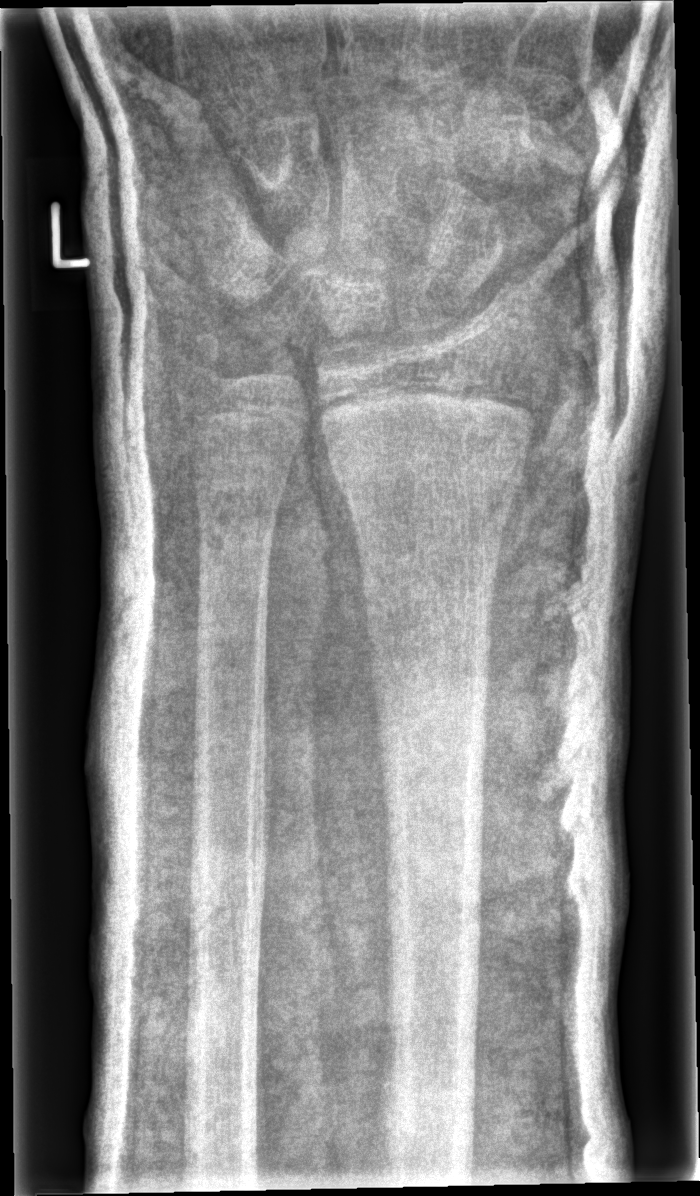 Left wrist plain radiograph of the wrist; PA projection; cast present; image 100.8 mm wide —
(bounding boxes in image-pixel xyxy)
bone fracture = (left=325, top=427, right=527, bottom=520) (left=173, top=326, right=240, bottom=389)